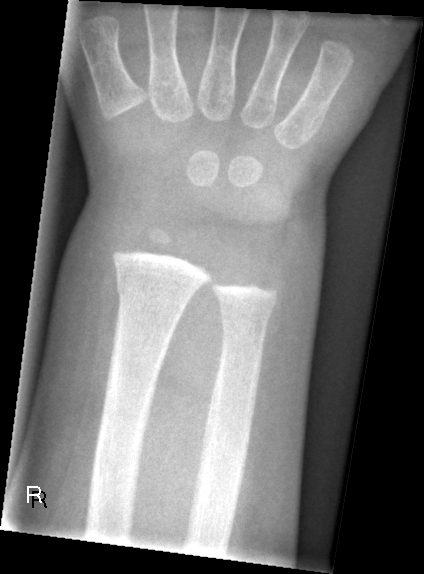 PA/AP, right wrist XR, index exam, Siemens.
AO classification = 23r-M/2.1
Fx = 1 @ 114 275 191 316